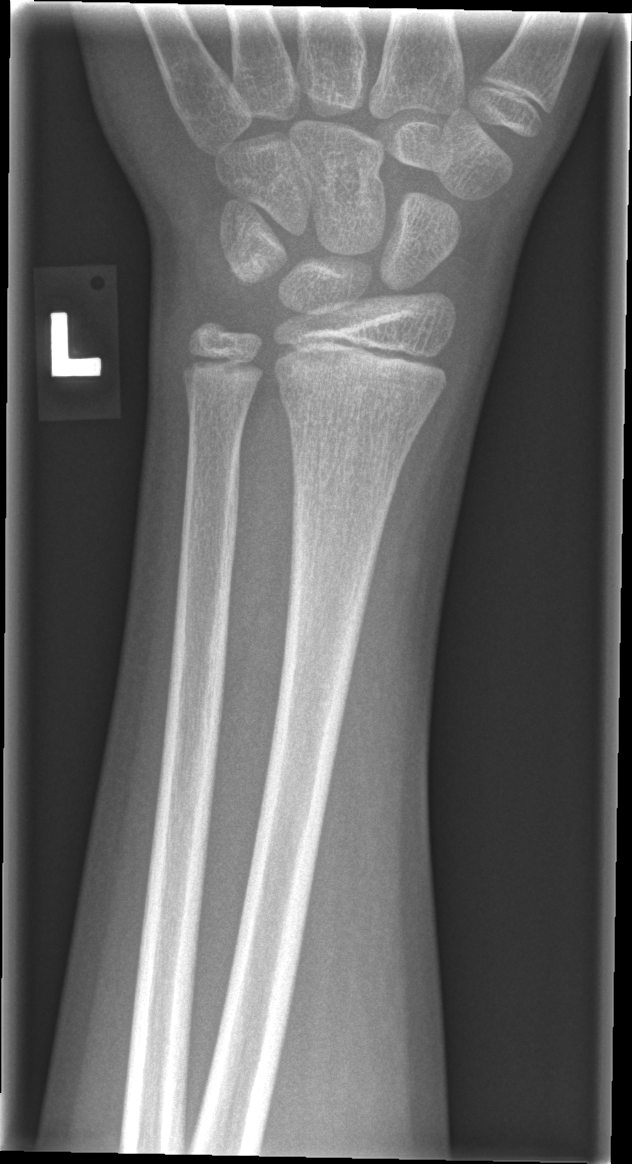 Left wrist radiograph, PA/AP projection, 632x1164.
* Boxes as x1,y1,x2,y2 (top-left / bottom-right, pixel units).
* Fracture classified AO/OTA 23r-M/2.1.
* Fracture identified at 276,378,438,435.